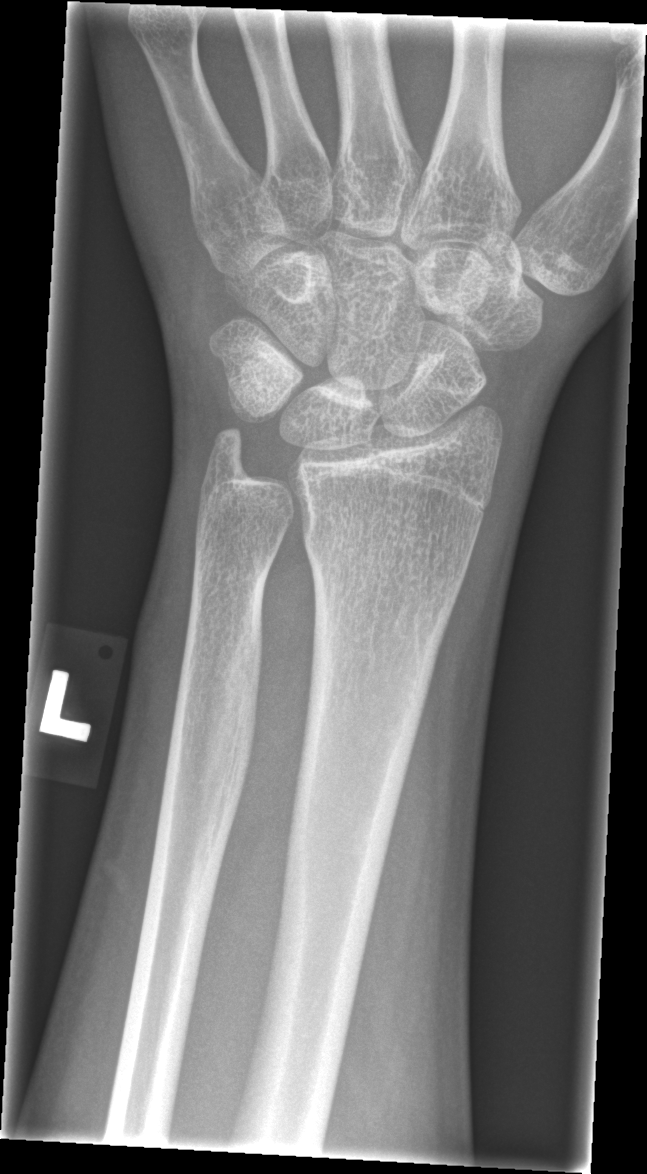

PA projection · L pediatric wrist radiograph · 16-year-old girl · initial study —
• No fracture annotation.